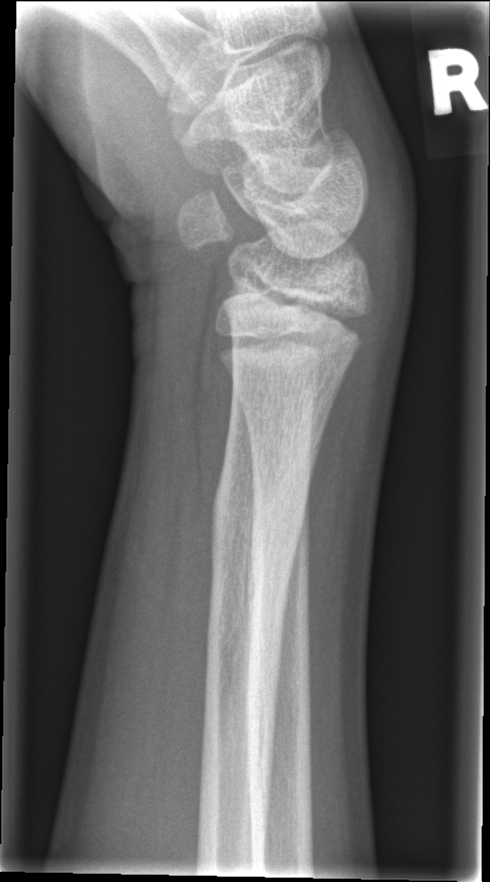
Right wrist plain film | lat | boy, 12.5 yo
• Fx: (206, 407, 321, 675).